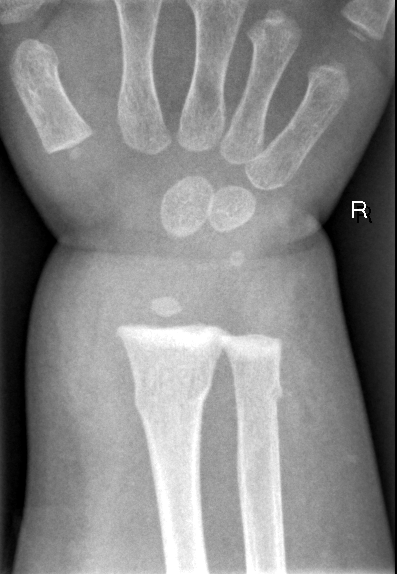

Right wrist radiograph · frontal projection · age 1.2 y, girl · image 57.2 mm wide:
Findings: (pixel coordinates, top-left origin, xyxy) Fracture: [134, 372, 215, 416], [228, 376, 288, 409].